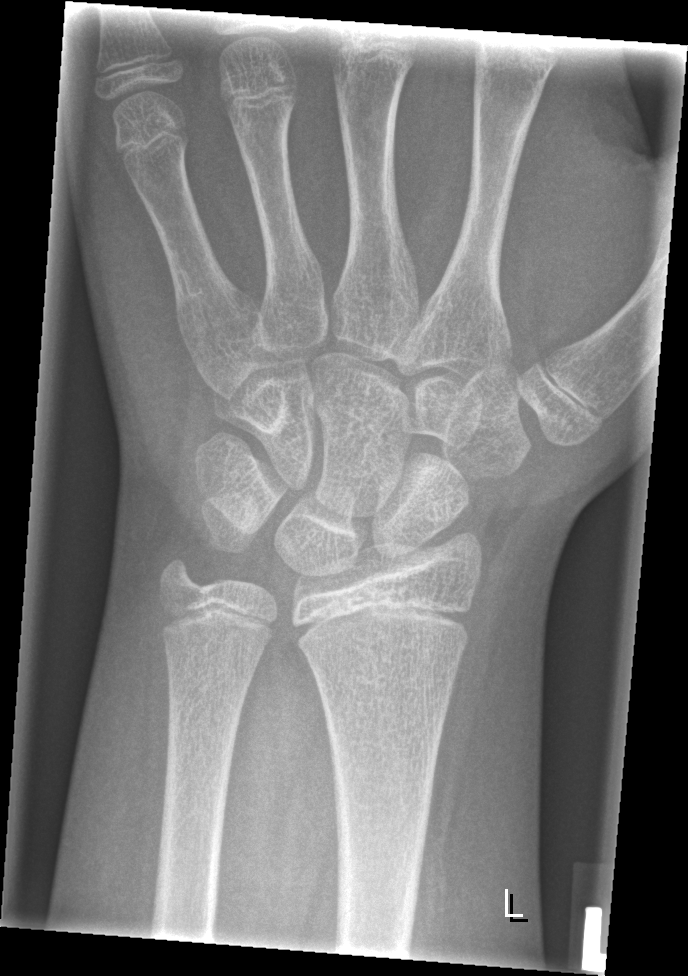 Left wrist XR; posteroanterior; image 99.1 mm wide:
- No Fx annotated.